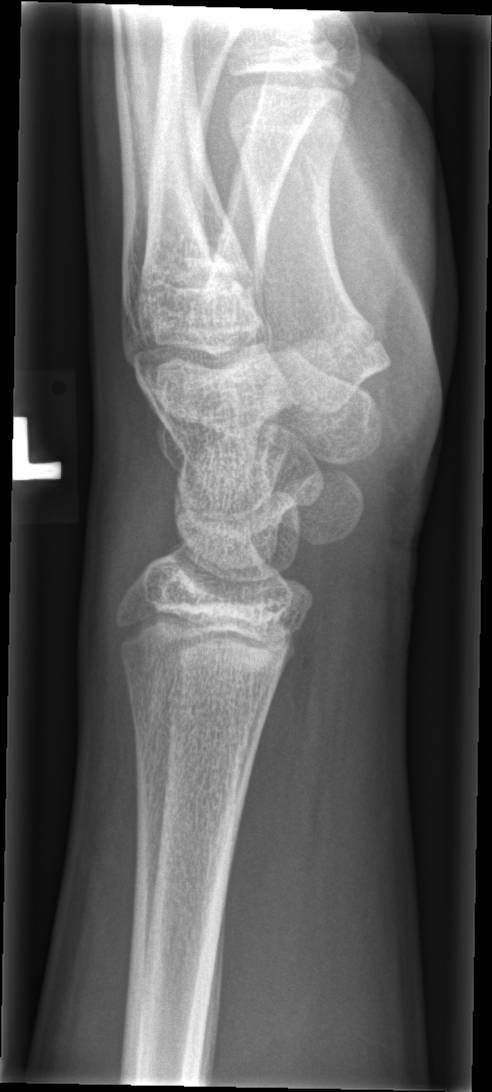
Left wrist XR · lat view · 14.1-year-old boy · acquired on Siemens · image size 492x1092
  fracture: none labeled